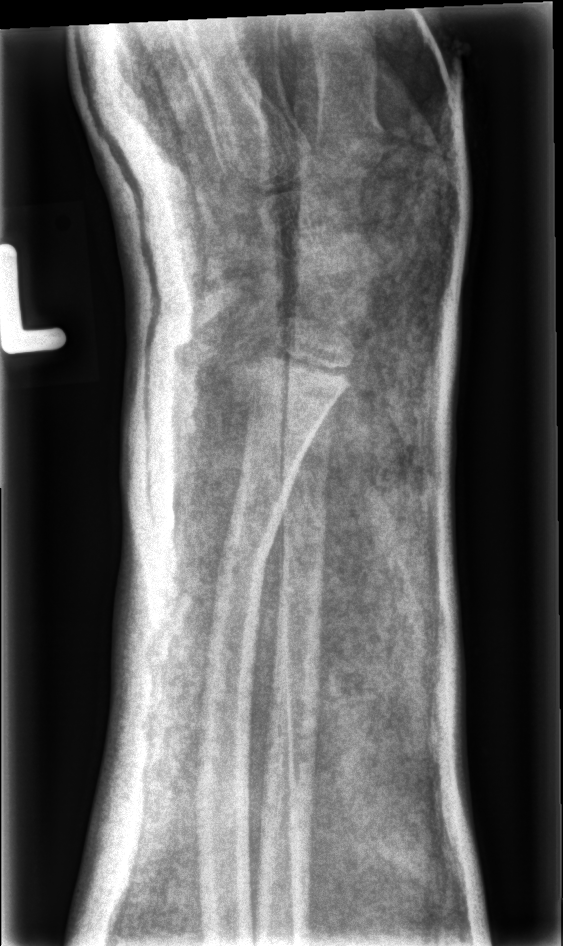
Lt wrist radiograph | lateral | detector: Siemens
Fracture — 215,513,279,577.